Lt wrist radiograph, frontal projection, male, 1.2 yo:
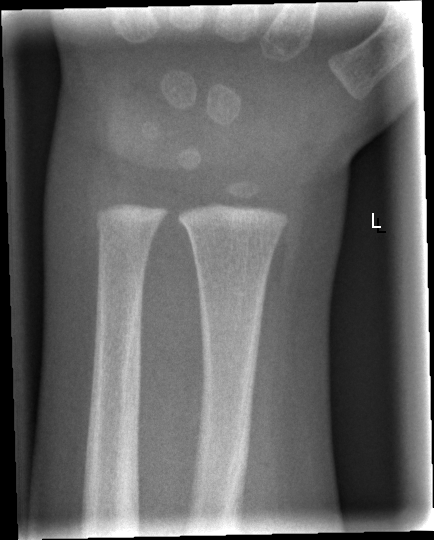
FINDINGS — No fracture bounding box.